Right plain radiograph of the wrist · frontal projection · image 69.7 mm wide —

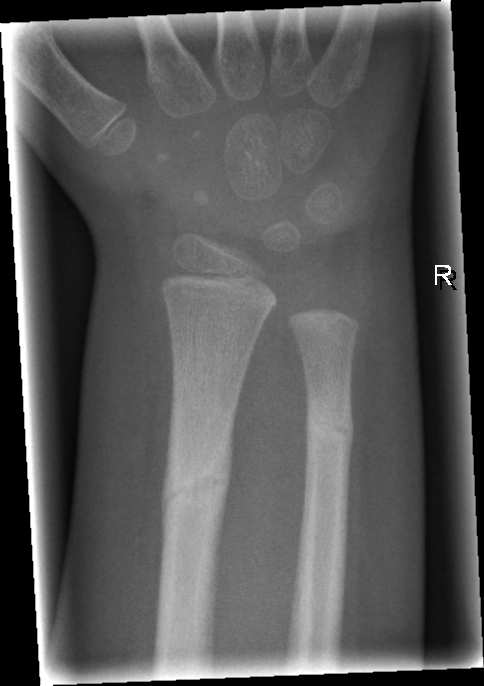

- Coordinates are [x1, y1, x2, y2] in image pixels.
- AO/OTA classification: 22r-D/4.1; 23u-M/2.1.
- Bone fractures — [158, 435, 235, 544] [302, 400, 356, 463].